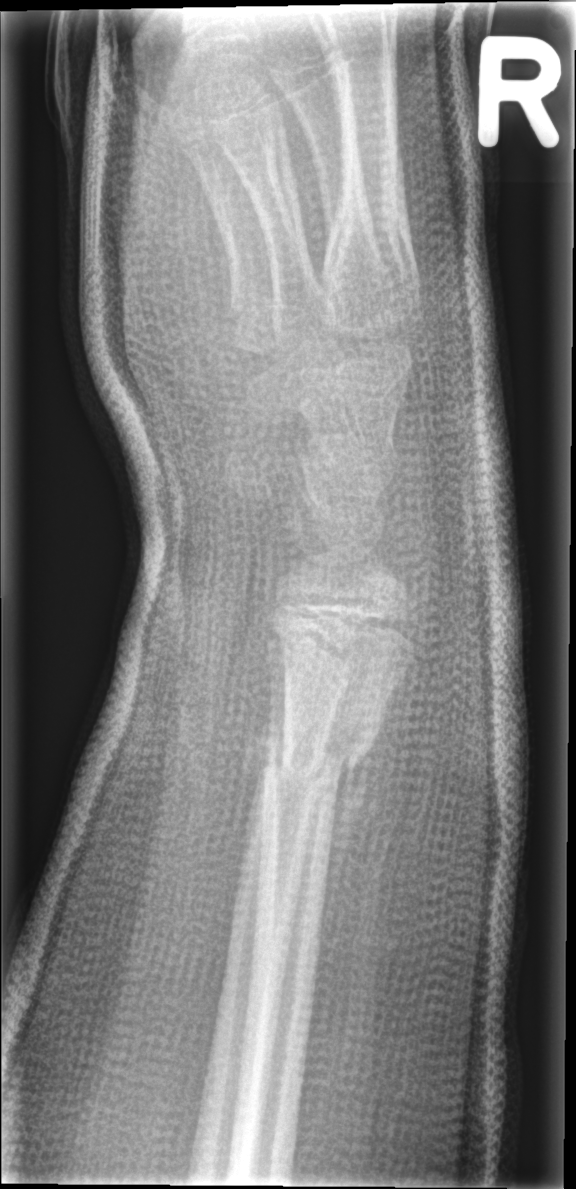

R wrist radiograph · lat view · imaged through cast · detector: Siemens:
{
  "ao": "23r-M/3.1; 23u-E/7",
  "fracture": "260,715,373,809"
}